Lt wrist plain film, lat view, female, 8.1 yo, imaged through cast, Siemens: 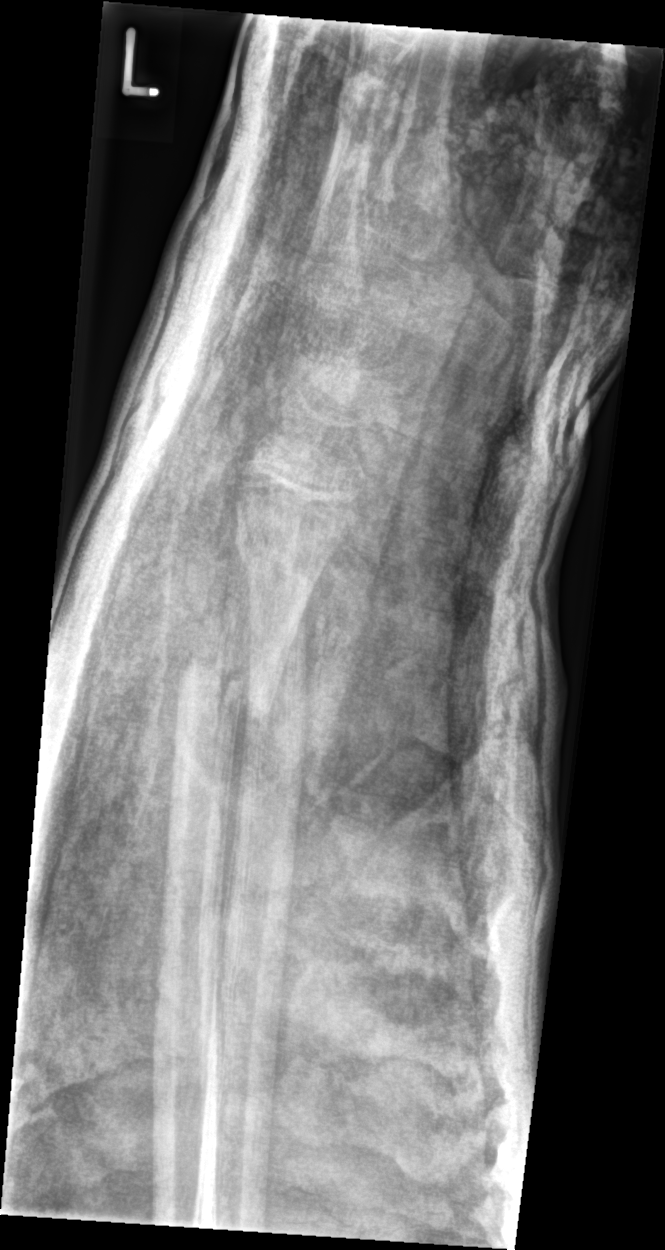

(coordinates are [x1, y1, x2, y2] in image pixels)
bone fracture: 1 @ 169 637 291 732
AO code: 23r-M/3.1; 23u-M/2.1